Left wrist plain radiograph of the wrist; lat view —
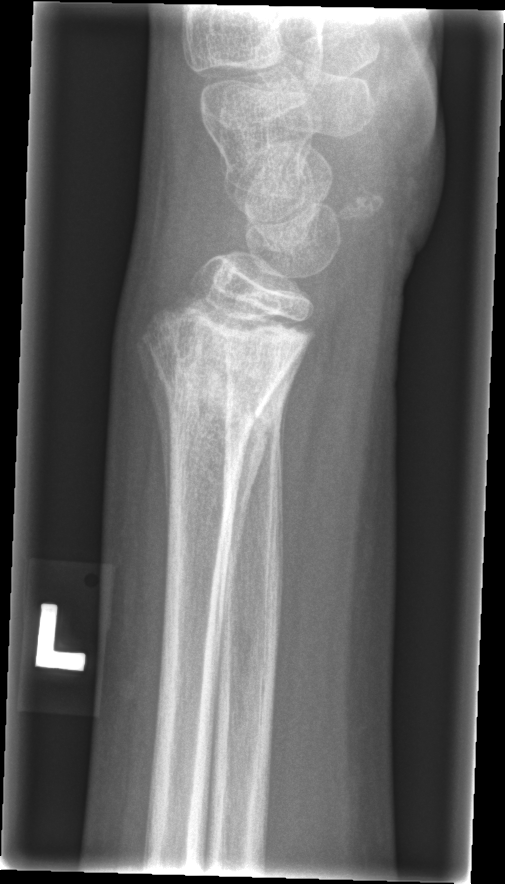

Periosteal new bone: 221 340 309 614 | 136 337 174 534. Reduced bone mineral density. One fracture at 155 317 303 440. Fracture classified AO/OTA 23r-M/3.1; 23u-M/2.1.